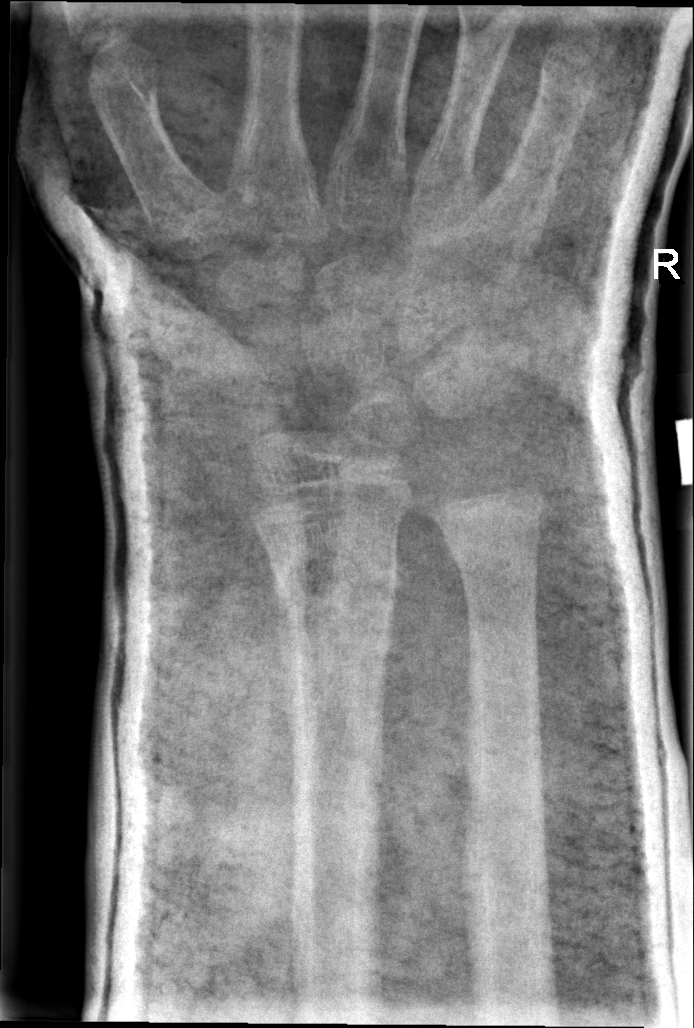 PA/AP view, Rt wrist X-ray, cast in situ, acquired on Siemens, 694 by 1028 pixels —
  # coordinates are [x1, y1, x2, y2] in image pixels
  fracture: (left=267, top=564, right=405, bottom=642)